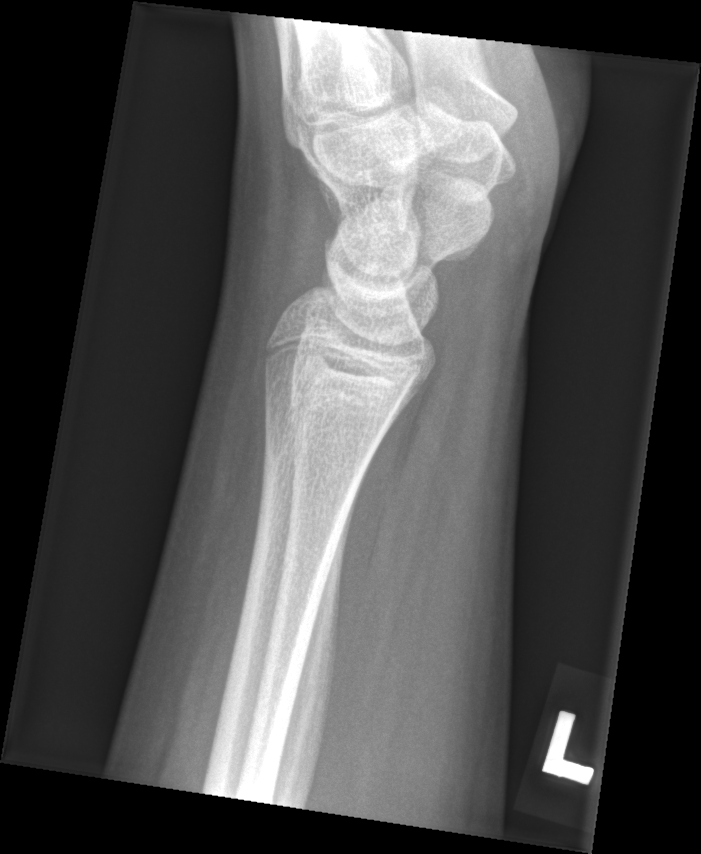 Lateral projection | Lt wrist radiograph | Siemens | 701x854:
{
  "fracture": "none labeled"
}